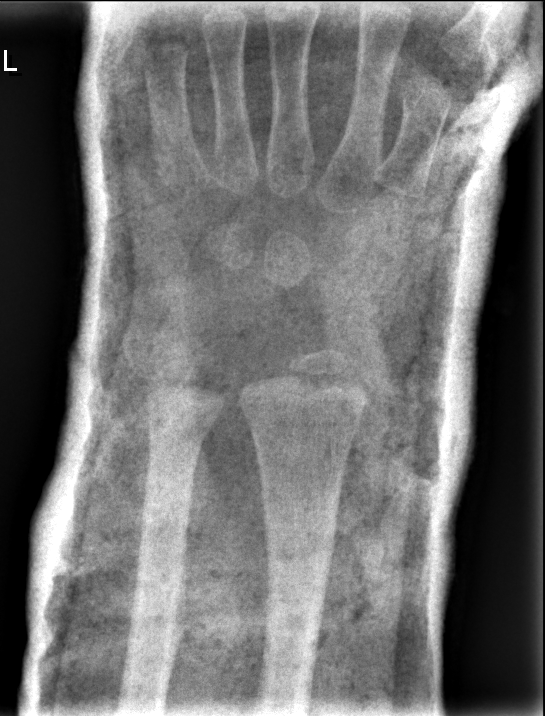

PA/AP view | left wrist X-ray | 3.5y M | acquired on Siemens —
• Coordinates are [x1, y1, x2, y2] in image pixels.
• One bone fracture at bbox(260, 490, 340, 539).
• Fracture classified AO/OTA 23r-M/3.1; 23u-M/2.1.